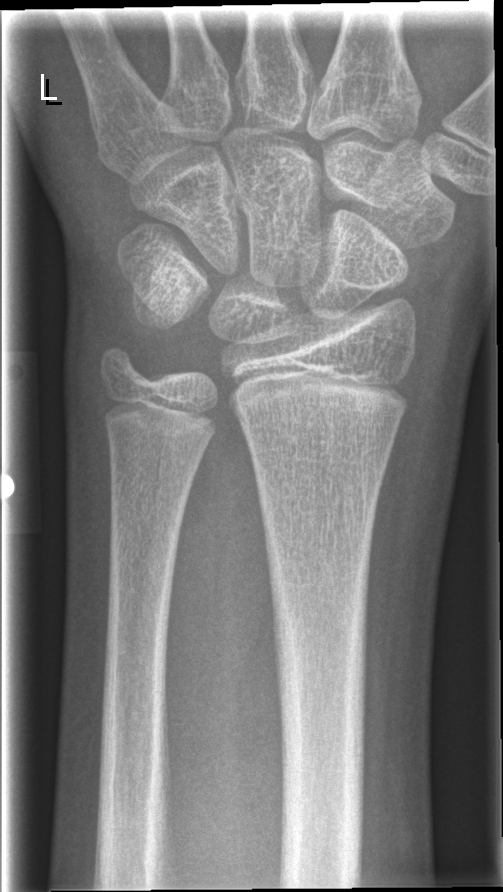
Frontal projection · Lt pediatric wrist radiograph · initial study
No Fx annotated.